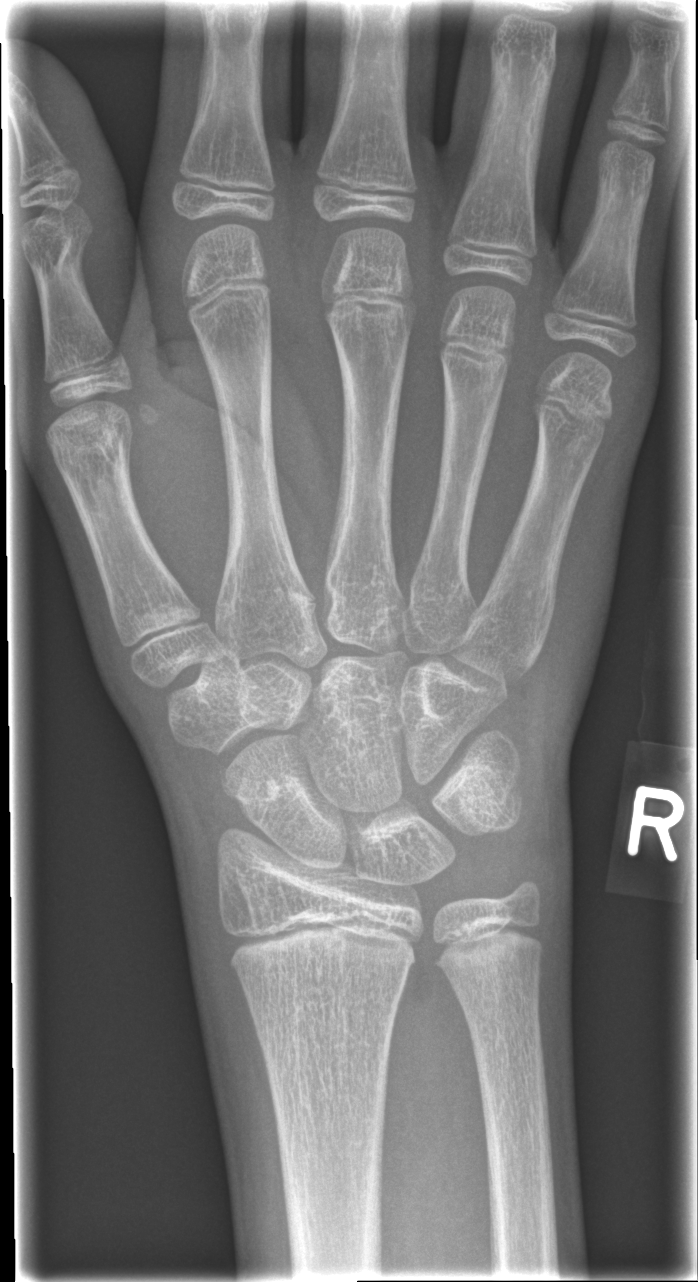

PA/AP | R plain radiograph of the wrist | presentation radiograph
Fx: (left=211, top=748, right=272, bottom=815).